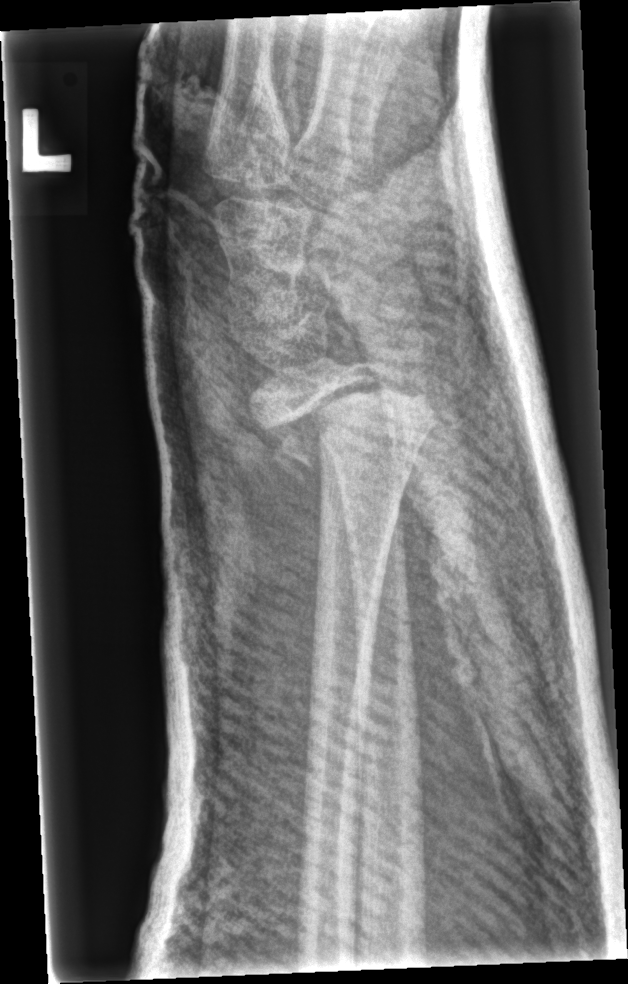
Lt wrist XR | 628 x 984 px
FINDINGS — (boxes as x1,y1,x2,y2 (top-left / bottom-right, pixel units)) Fx — <258,375>-<439,485>.